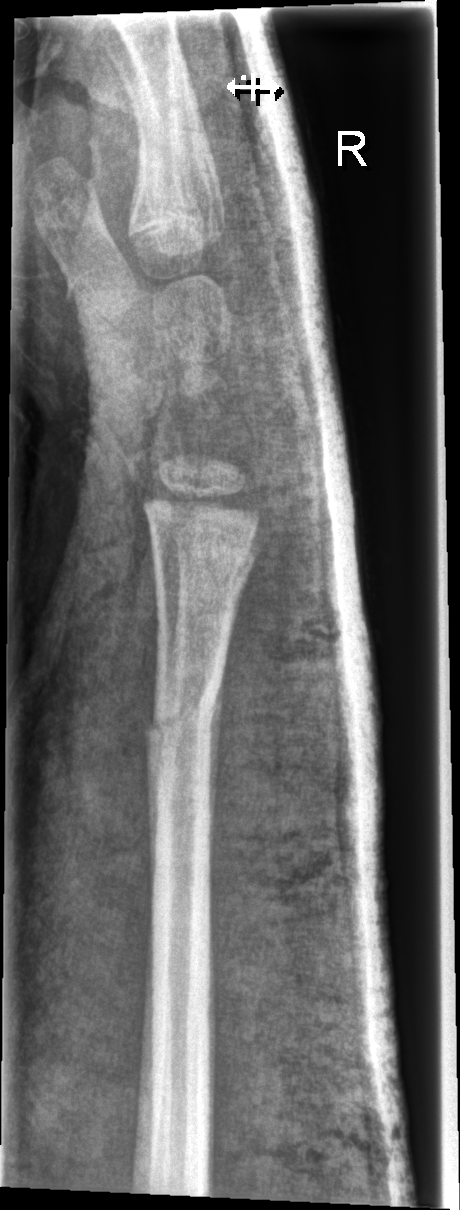 Lateral projection | R wrist plain film | boy, 6.1 yo:
Findings: (pixel coordinates, top-left origin, xyxy) Fracture: 142 694 222 745.